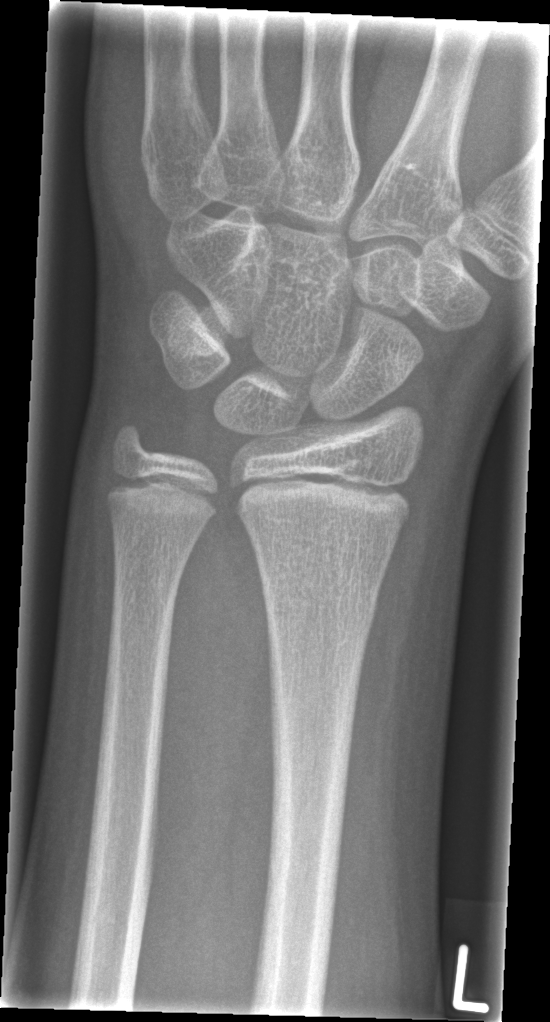

PA/AP projection, Lt wrist radiograph, 13.7y M, acquired on Siemens:
FINDINGS: AO/OTA classification: 23r-M/2.1. Fracture: 260 579 380 636.